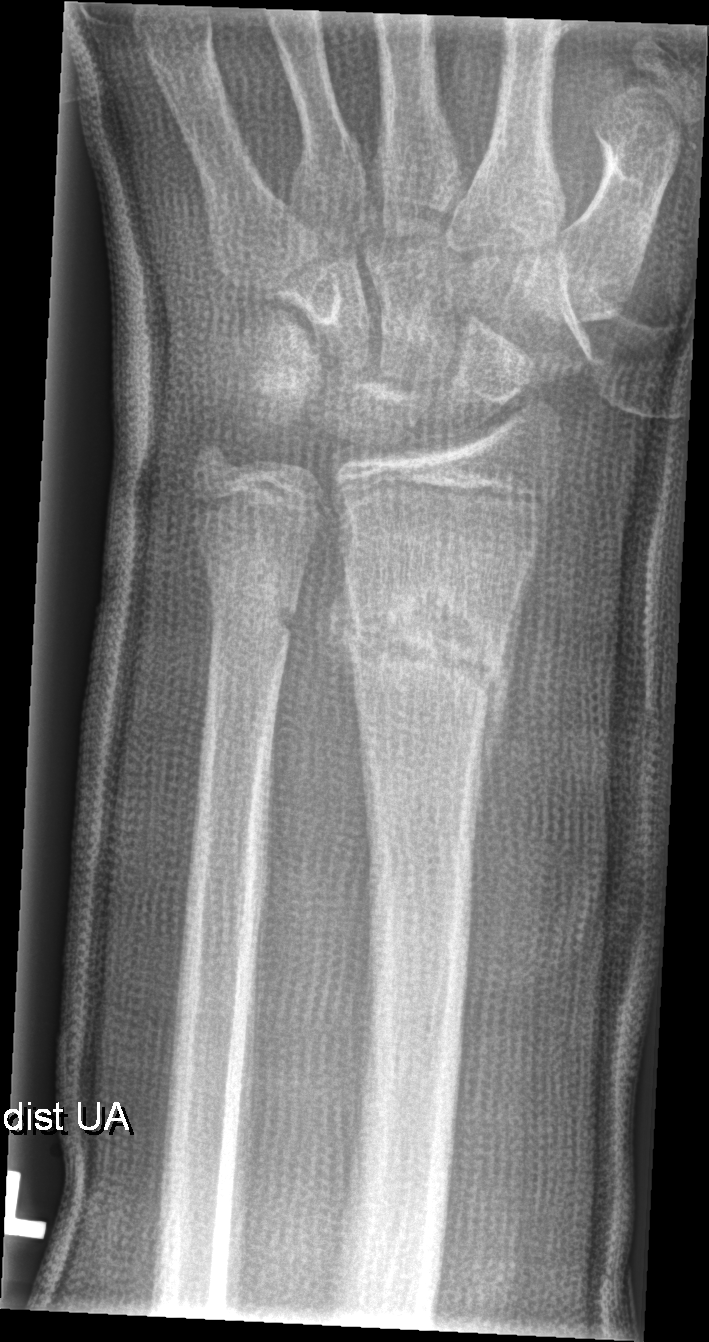

Left plain radiograph of the wrist, frontal projection, pediatric patient (male, age 14.5), follow-up study, imaged through cast, acquired on Siemens
FINDINGS: AO/OTA classification: 23-M/3.1. Two Fx at (338, 573, 514, 724) (204, 560, 303, 640). Periosteal reaction identified at (471, 533, 541, 885); (315, 536, 364, 738).